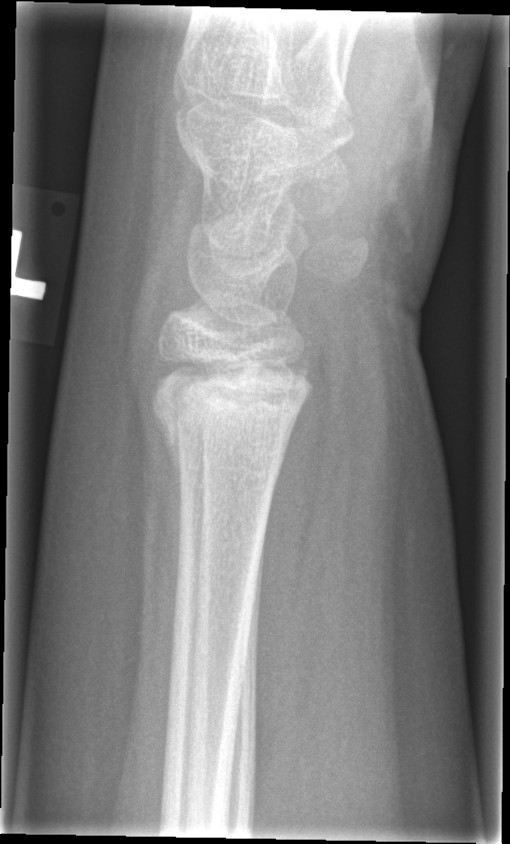

Lateral view | left wrist X-ray | 10.2-year-old male | acquired on Siemens.
(pixel coordinates, top-left origin, xyxy)
Fracture = 1 @ [143, 349, 318, 471]
AO code = 23r-E/2.1; 23u-M/2.1; 23u-E/7